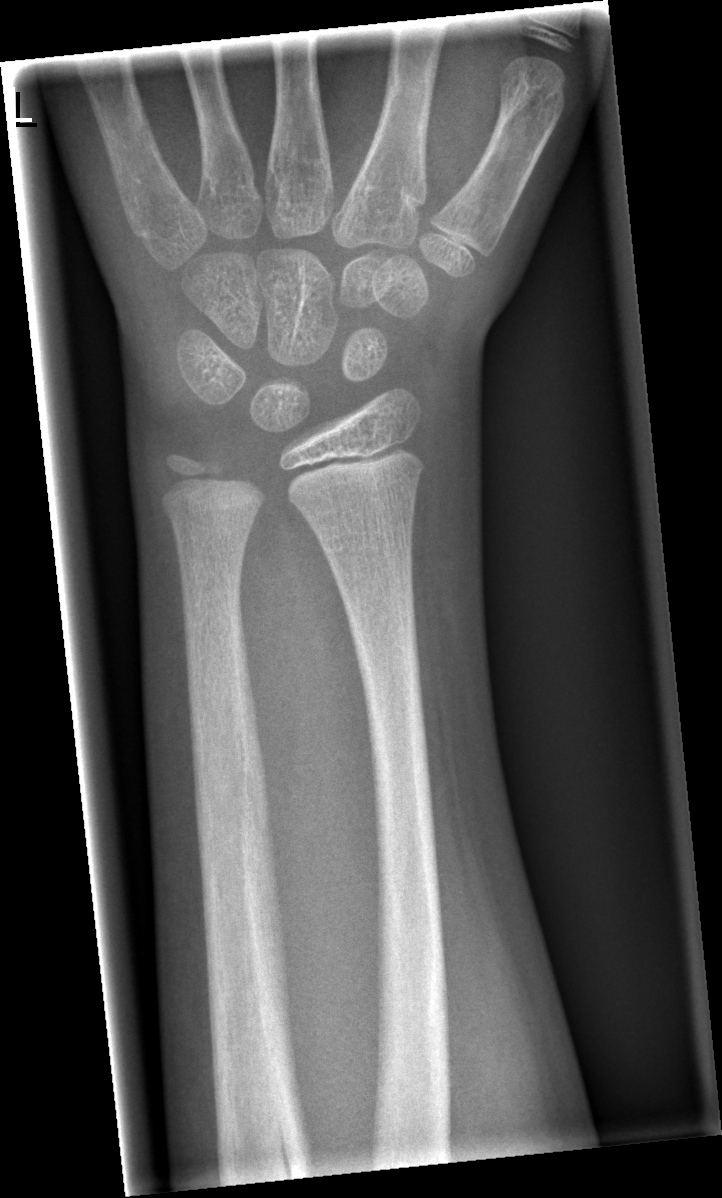
Left wrist XR · frontal projection:
- Boxes as x1,y1,x2,y2 (top-left / bottom-right, pixel units).
- One Fx at <211,1115>-<320,1189>.